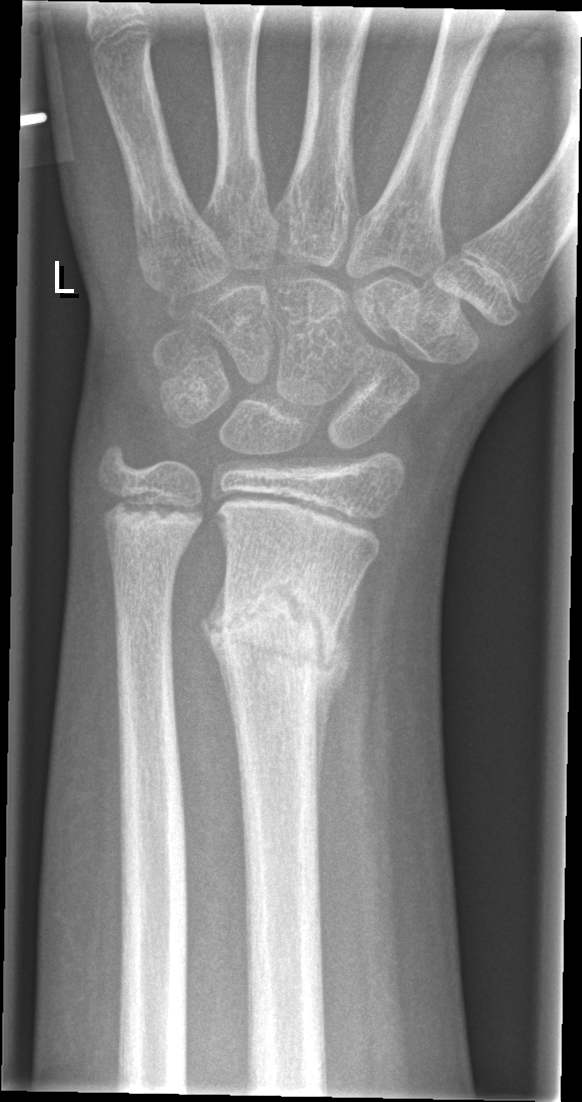
Lt wrist plain film, posteroanterior projection, pediatric patient (male, age 11.6), image width 83.8 mm:
osteopenia: present
ao: 23r-M/3.1; 23u-E/2.1
periostealreaction: 2 @ (314, 573, 364, 820); (199, 569, 239, 757)
fracture: (208, 571, 348, 691)